L wrist plain film; lat view; age 13.5 y, boy; detector: Siemens —

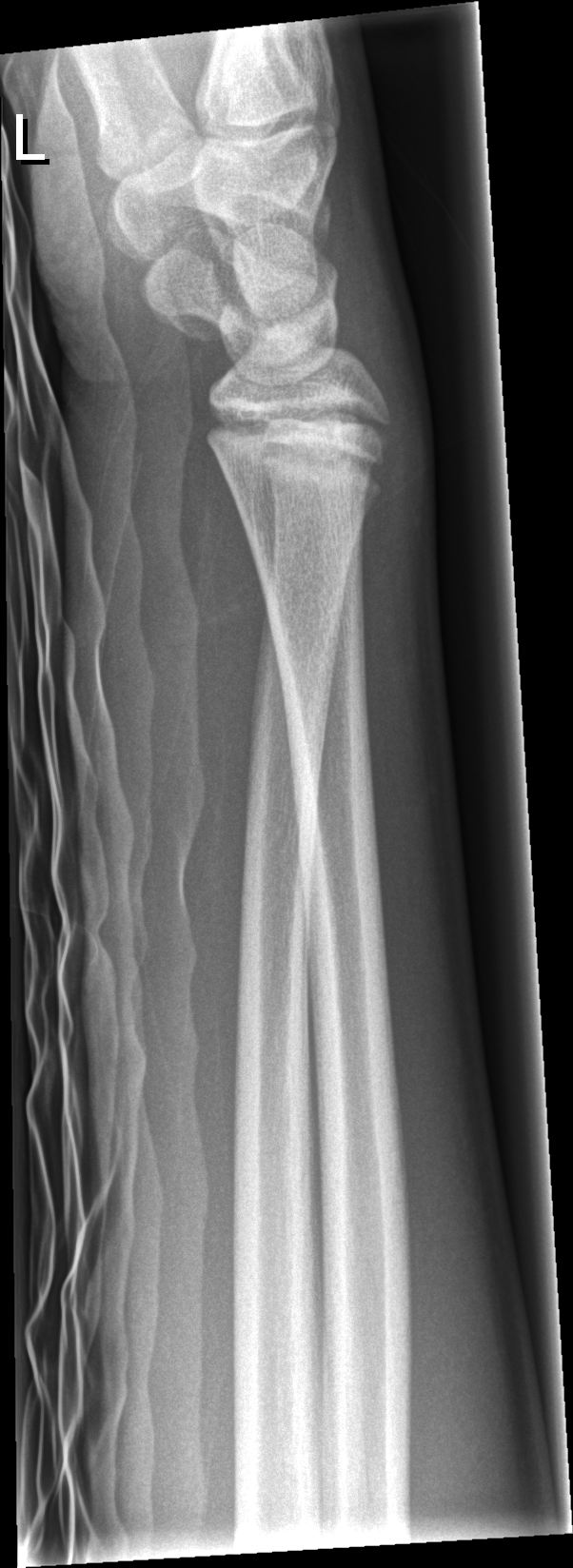
Bounding boxes in image-pixel xyxy.
Bone fracture — [200, 402, 396, 484].
AO/OTA classification: 23r-E/2.1.